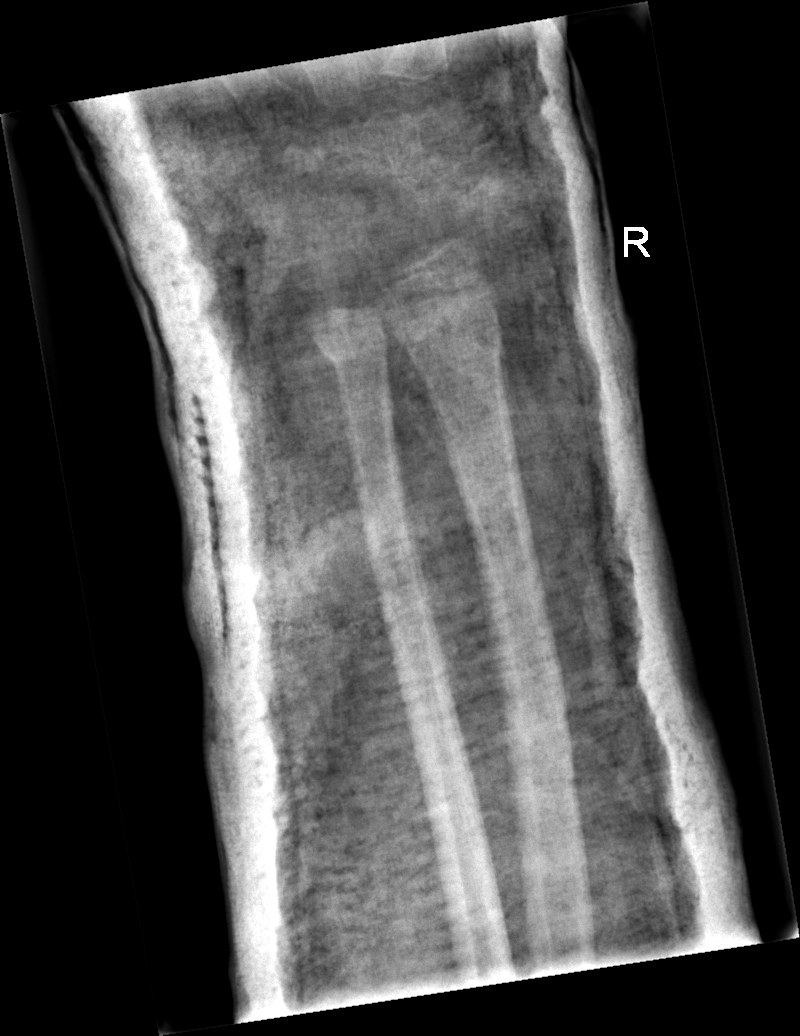 AP view · right wrist radiograph · age 6.1 y, male · follow-up study —
Fx: 2 @ <398,302>-<508,376>, <313,318>-<391,369>
AO/OTA: 23r-M/3.1; 23u-M/2.1